Frontal, Rt wrist XR, age 17.7 y, male, acquired on Siemens:

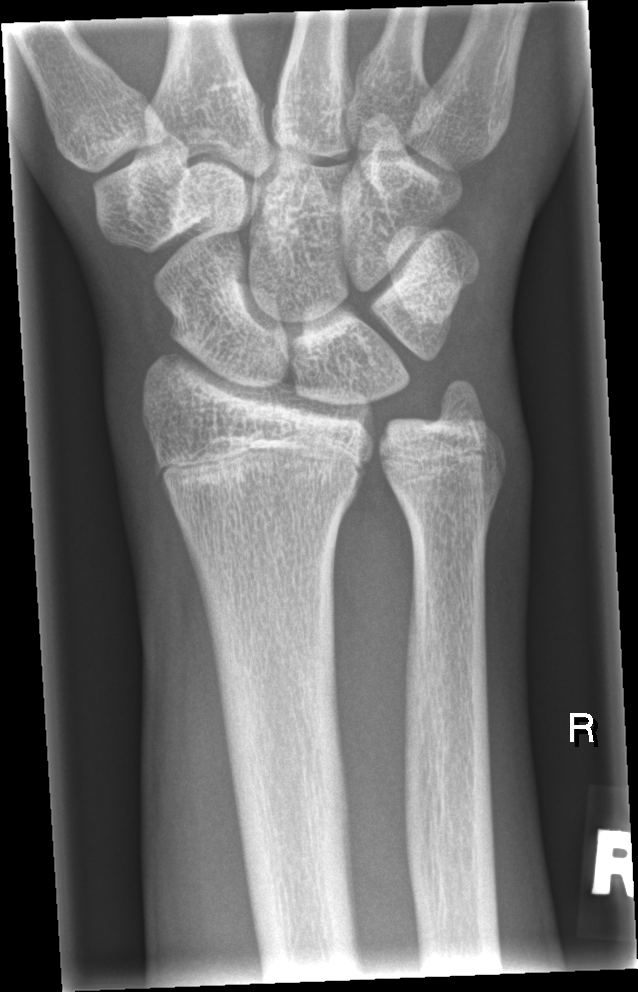
{"fracture": "none labeled"}